Rt plain radiograph of the wrist · AP view · 7.4-year-old male · cast in situ · image width 83.8 mm · 582 by 910 pixels.

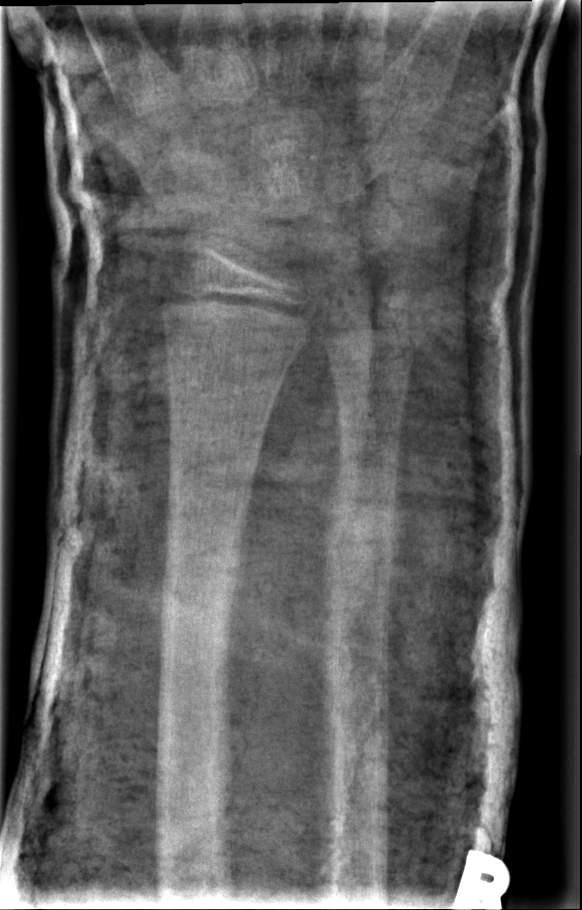

- Two Fx at (left=311, top=486, right=412, bottom=602) (left=152, top=519, right=249, bottom=625).